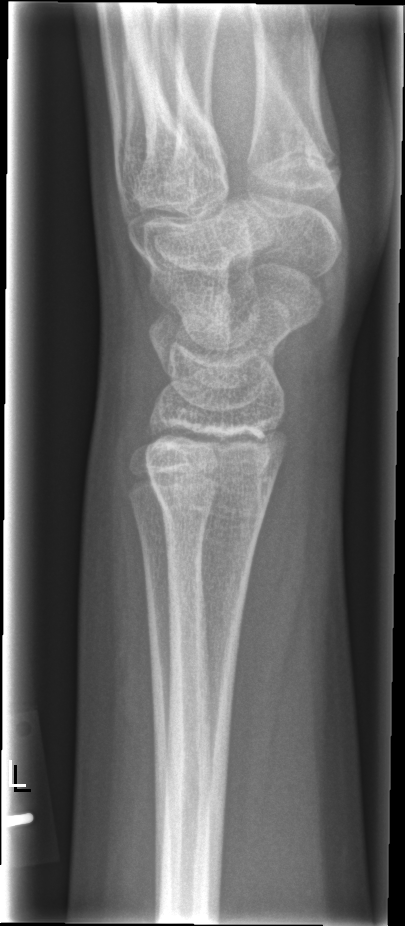 Lat projection, Lt wrist XR, image 58.3 mm wide, 405 x 926 px:
AO code 23r-M/2.1.
One fracture at 148,474,275,547.